Left wrist plain film, lateral projection, 6.1y F, initial study, 557 by 704 pixels:

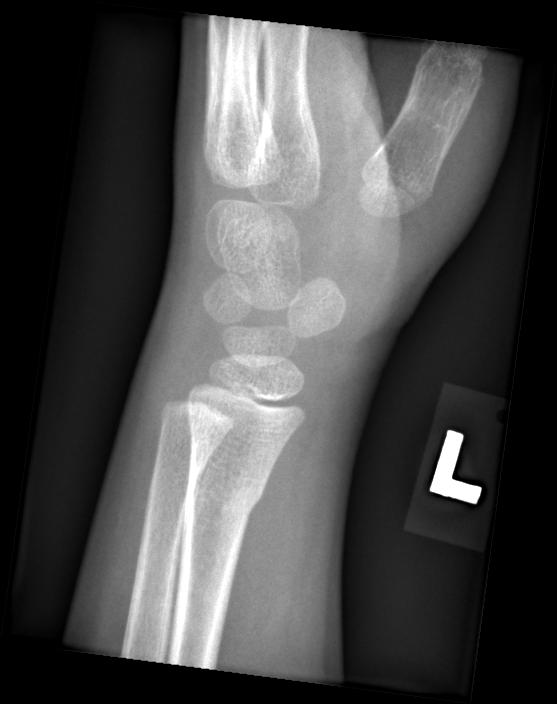 One Fx at [x1=180, y1=466, x2=267, y2=530].
AO code 23-M/2.1.